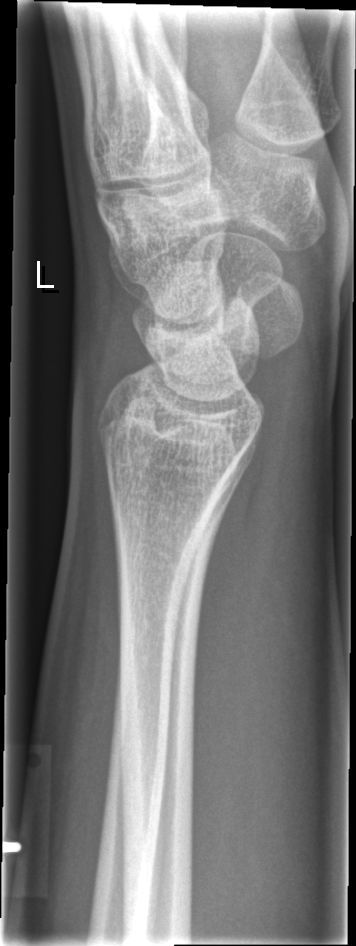

Left wrist radiograph; lateral view; 356 by 946 pixels.
Bone fracture = none labeled